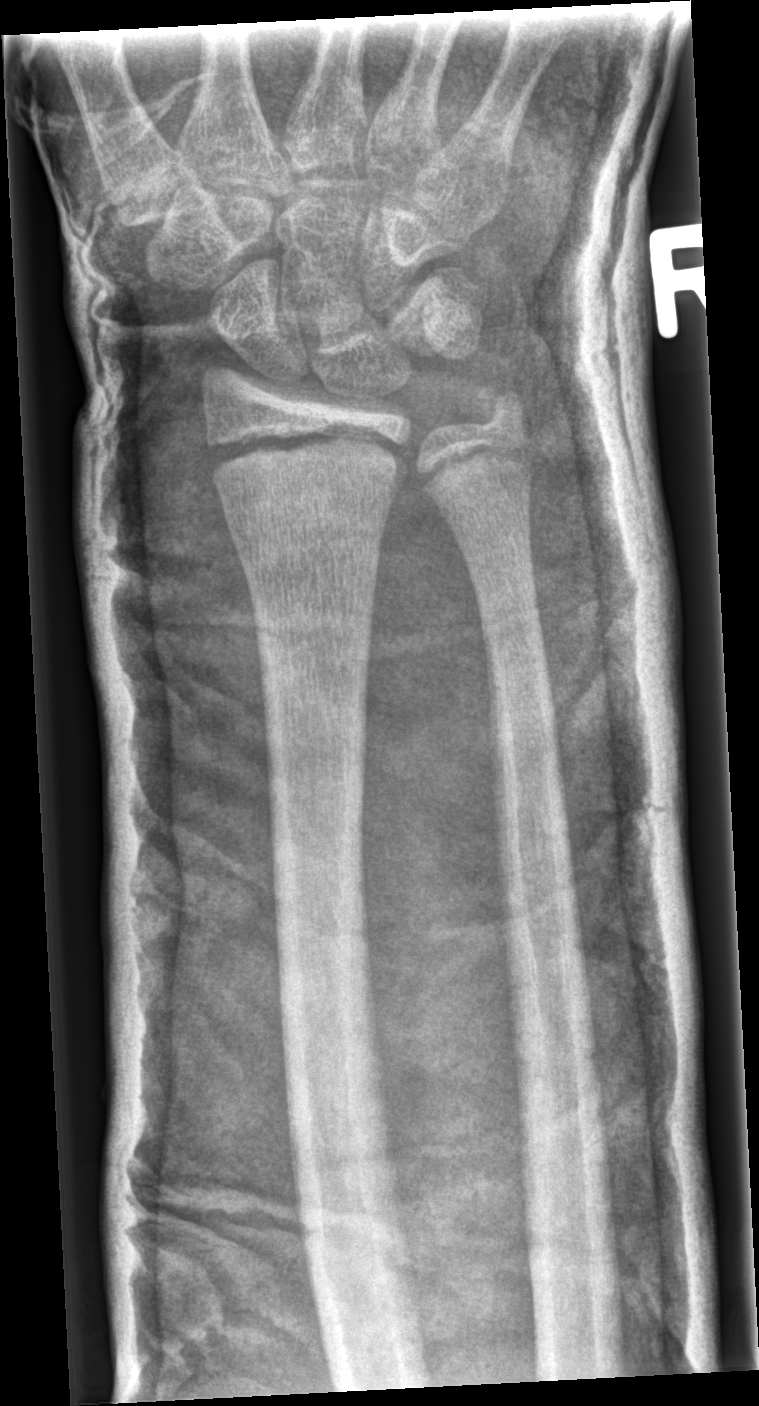
PA/AP | Rt wrist X-ray —
(pixel coordinates, top-left origin, xyxy)
Q: AO code?
A: Fracture classified AO/OTA 23r-E/2.1; 23u-E/7
Q: Is there a fracture?
A: Fracture: [204, 415, 412, 498] [464, 374, 535, 437]